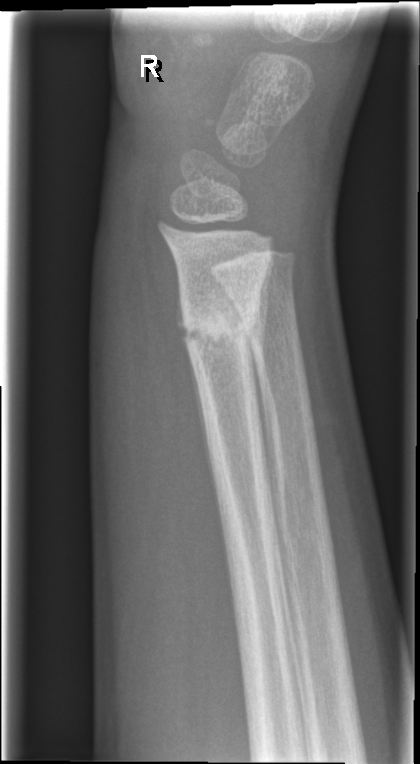
Right wrist XR | lateral view | 420x764:
FINDINGS: AO/OTA classification: 23r-M/3.1. Fx — (175, 290, 271, 365). Periosteal thickening — (246, 251, 274, 464), (175, 273, 207, 449).